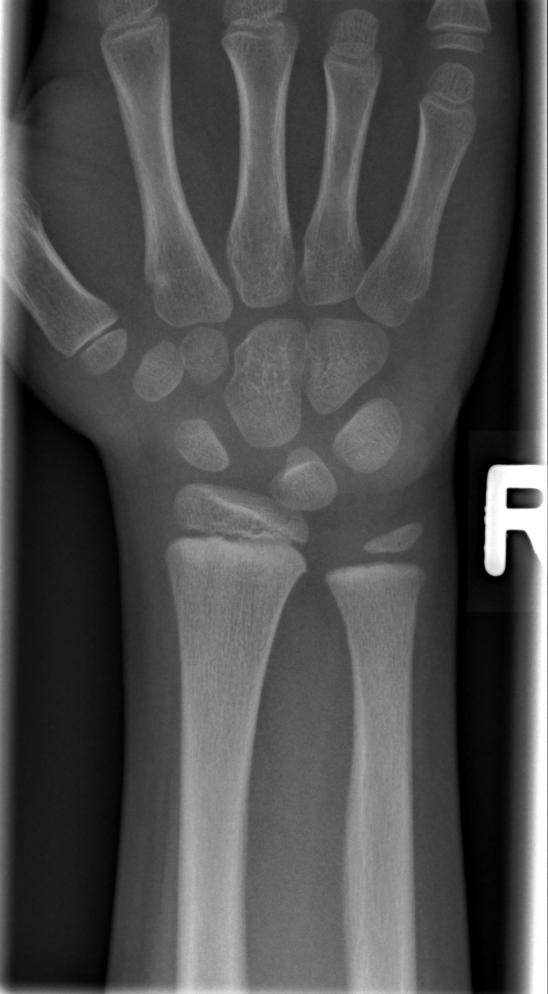
Rt wrist X-ray · posteroanterior · pediatric patient (girl, age 7.8) · initial study:
{"fracture": "none labeled"}